Left wrist plain film · posteroanterior projection · 17.5y M

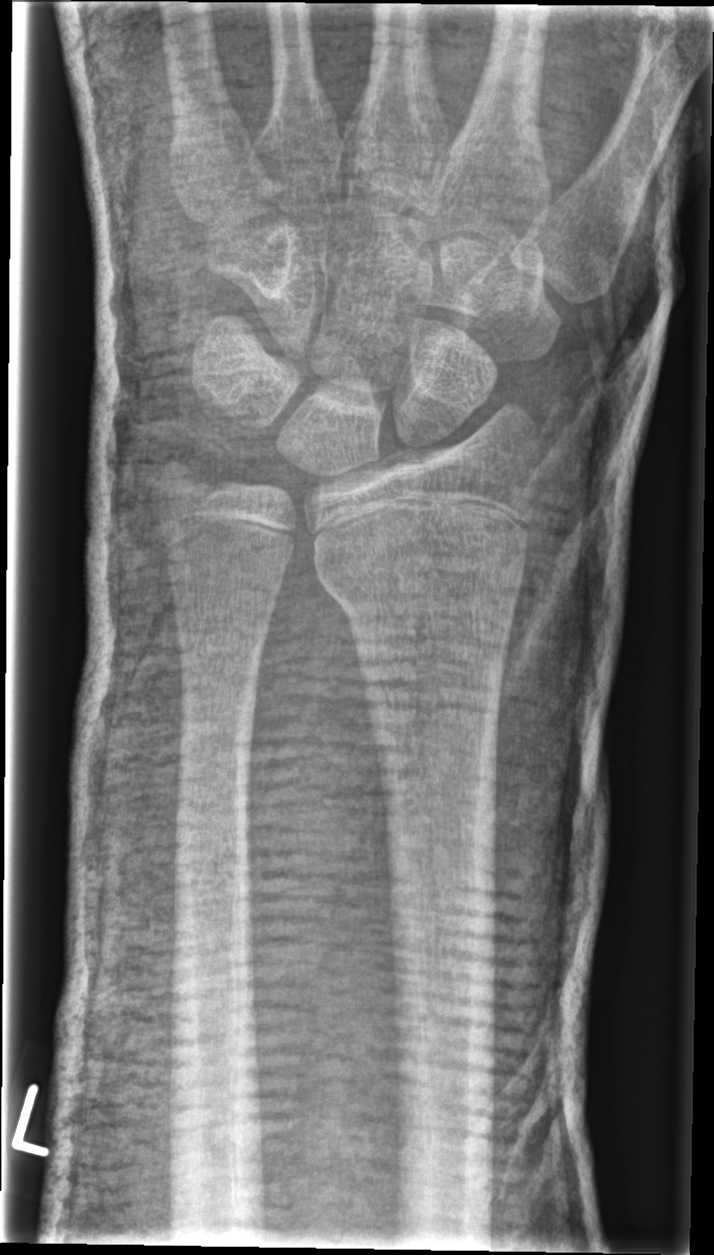 Q: Any fracture seen?
A: Fracture: <323,523>-<531,615>